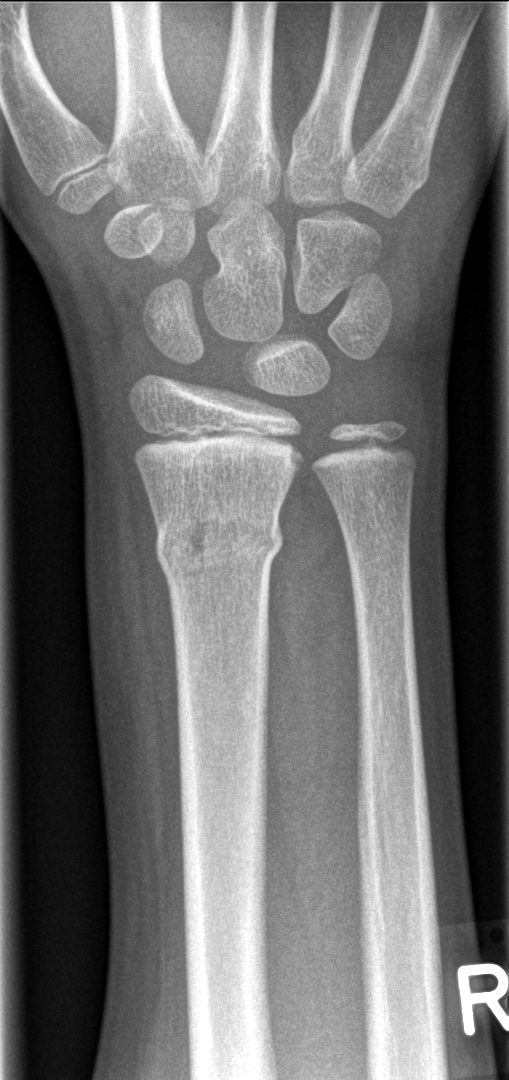

Frontal, right plain radiograph of the wrist, pediatric patient (male, age 10.7), detector: Siemens, 509 x 1080 px.
Pixel coordinates, top-left origin, xyxy.
Fracture classified AO/OTA 23r-M/2.1.
Fx — (155, 510, 284, 585).